Right wrist XR; AP; pediatric patient (male, age 15.2); 79.6 mm image width —
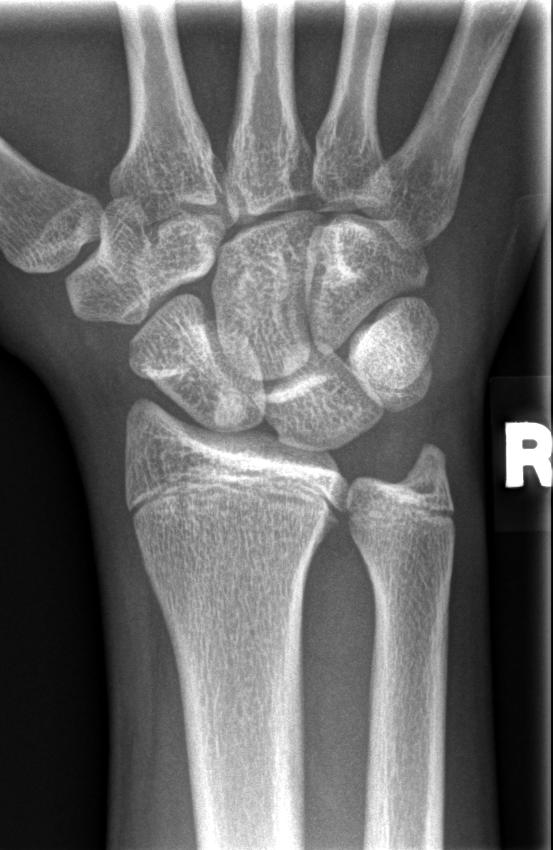
FINDINGS: No fracture labeled.